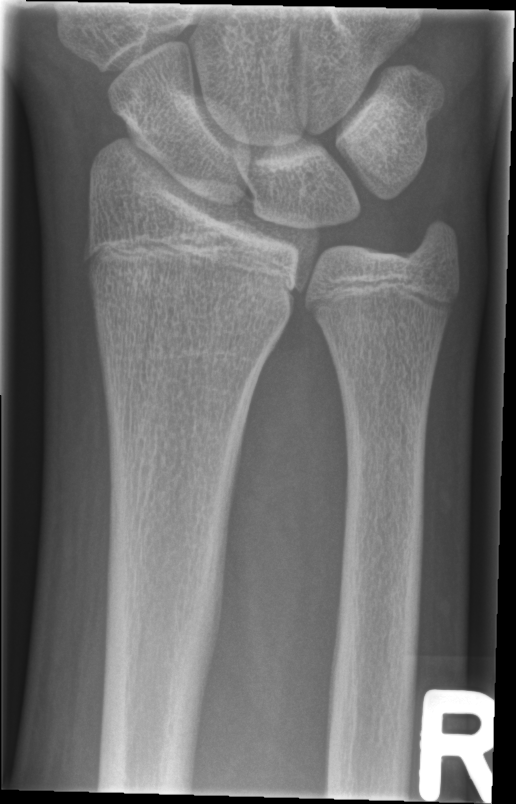
R plain radiograph of the wrist · AP · pediatric patient (boy, age 14.1) · index exam —
Fx: none.